AP view | Rt pediatric wrist radiograph | image 101.5 mm wide | image size 705x1076

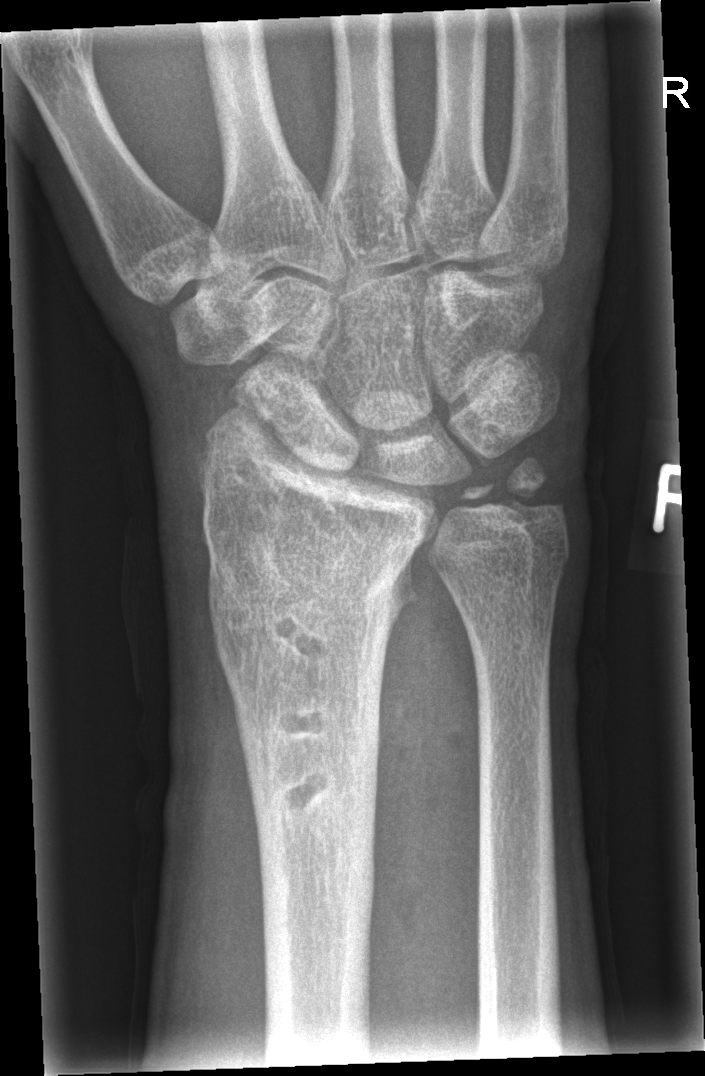 Osseous anomaly identified at (271, 616, 326, 663); (279, 770, 334, 809); (277, 714, 324, 736). Fx — (198, 518, 416, 625); (460, 453, 564, 522).